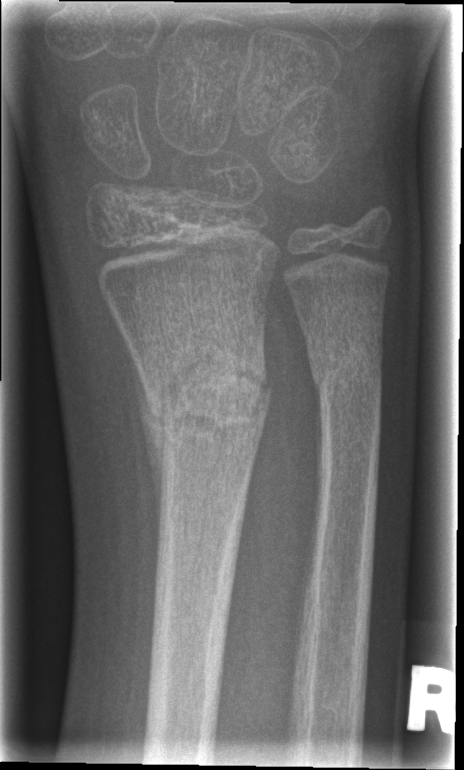 AP · Rt pediatric wrist radiograph:
* Fracture: (134, 332, 273, 458); (303, 324, 388, 406).
* Periosteal new bone — (123, 331, 165, 528) (311, 376, 324, 518).